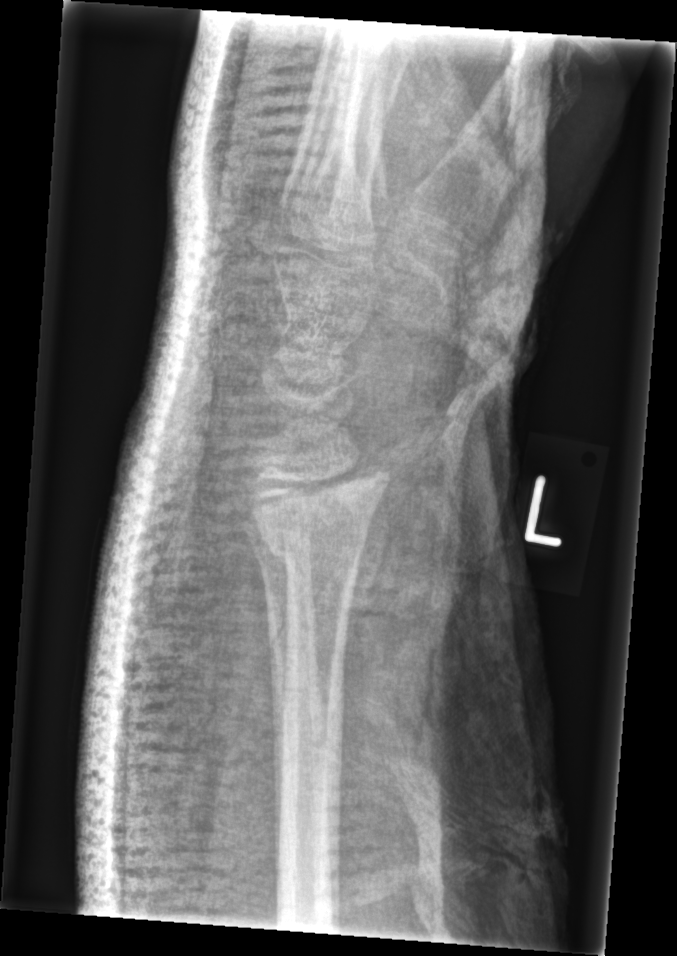 Lateral; left wrist X-ray; follow-up study; cast in situ —
FINDINGS — Fx: (left=250, top=505, right=367, bottom=580). Periosteal new bone: (left=248, top=522, right=288, bottom=878). AO/OTA classification: 23r-M/2.1.